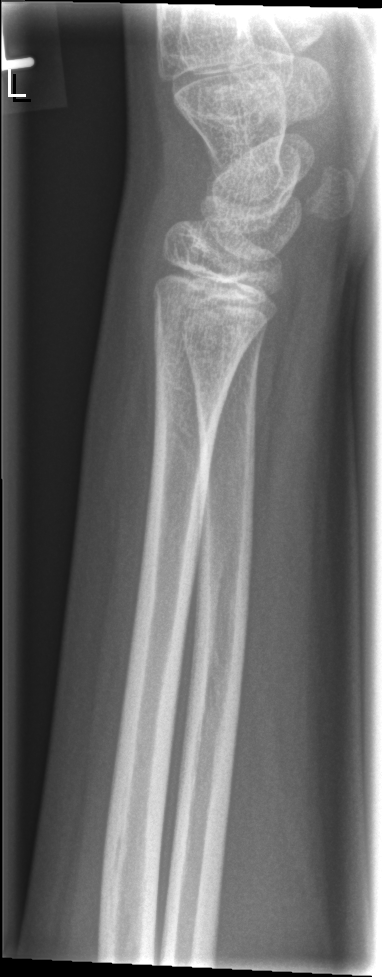
Lat, L wrist plain film
Fx: none. Decreased bone density (osteopenia).